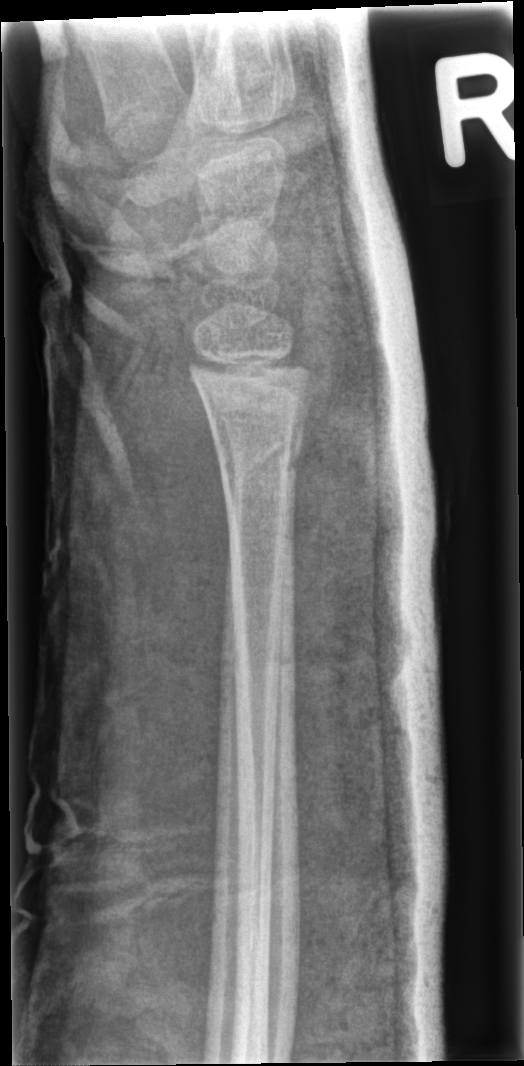
Right pediatric wrist radiograph · lat · pediatric patient (boy, age 8.6) · cast present · detector: Siemens · 524 by 1066 pixels —
Findings: One bone fracture at 216 430 306 495. AO code 23r-M/3.1.